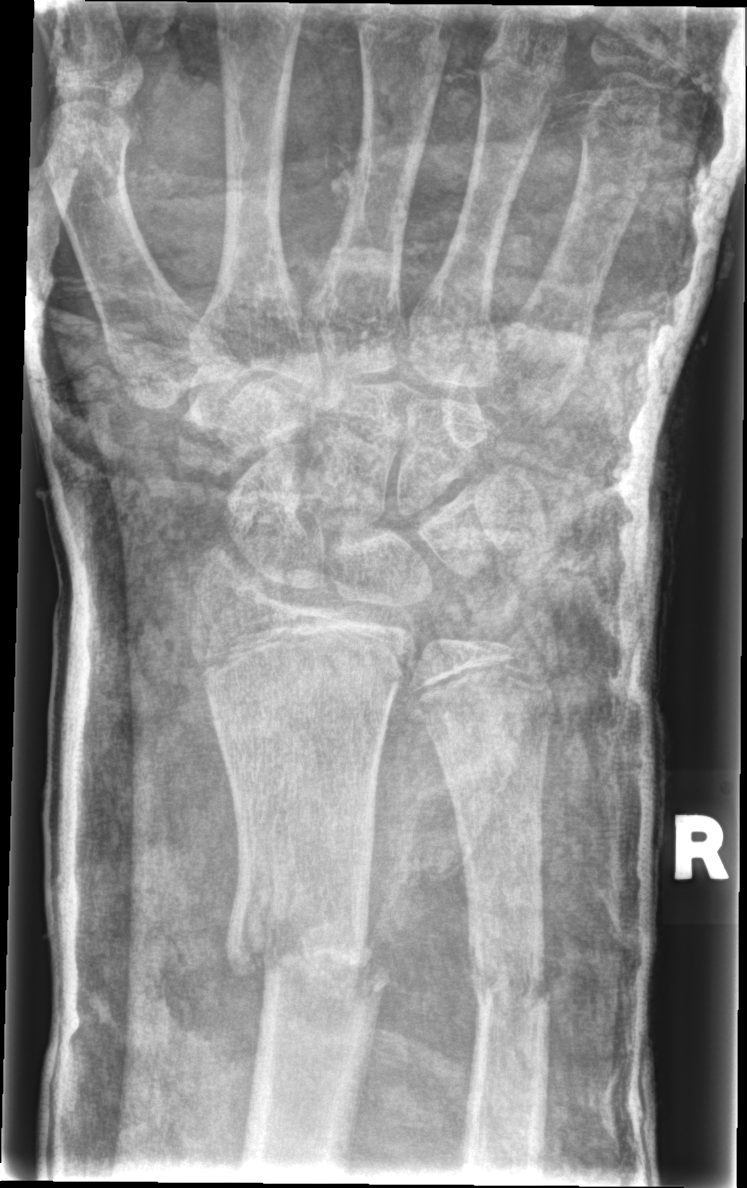 Rt wrist X-ray, AP view, 14.2-year-old male, cast present —
Q: Fracture present?
A: Fractures — [x1=222, y1=860, x2=391, y2=1011], [x1=466, y1=937, x2=552, y2=1030]
Q: AO code?
A: AO/OTA classification: 23-M/3.1